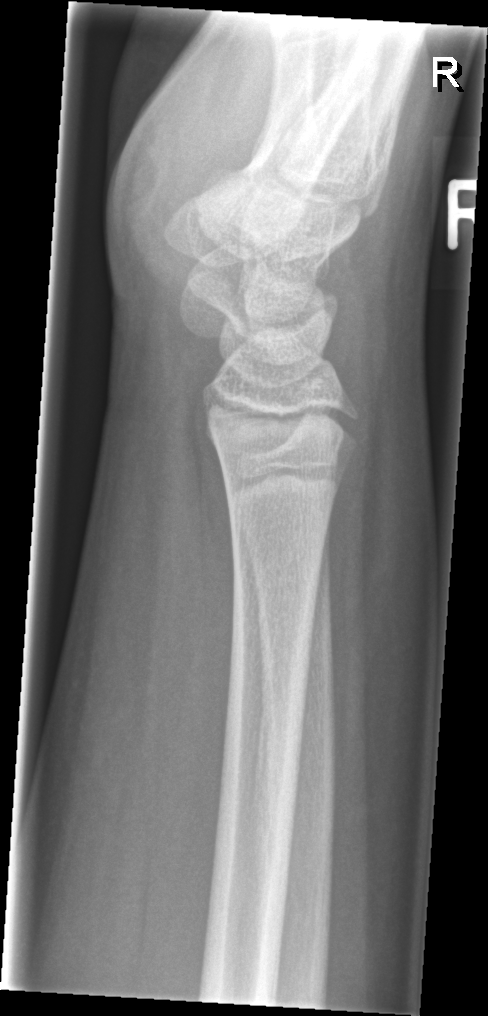
Right wrist X-ray | lateral projection | age 10.4 y, girl | image size 488x1016:
FINDINGS — No fracture bounding box.